R pediatric wrist radiograph; lateral projection; male, 16 yo; 484 x 1120 px — 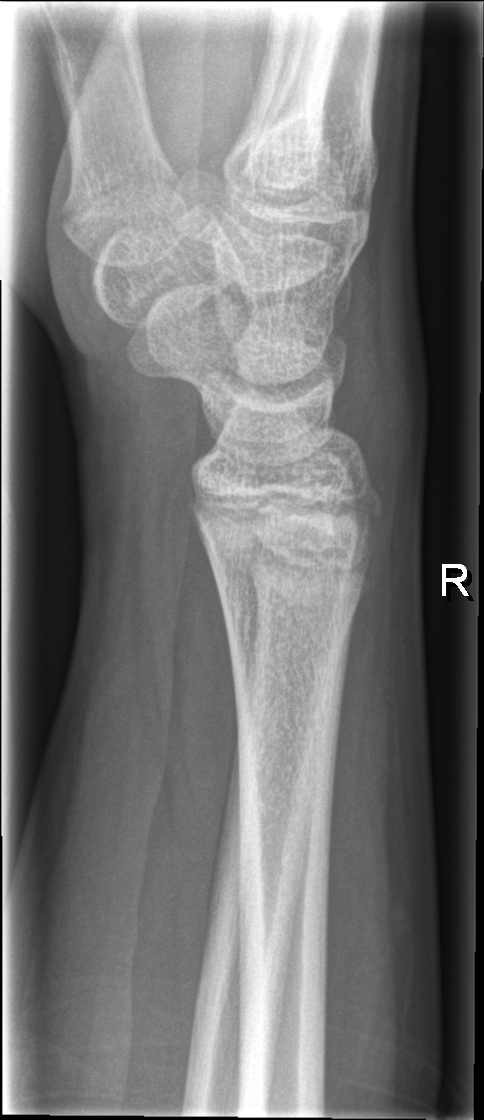
Fracture present, but no bounding box because it is not clearly seen in this view.